Right wrist X-ray | lateral view | age 7.2 y, boy | initial study | 535x1426 —

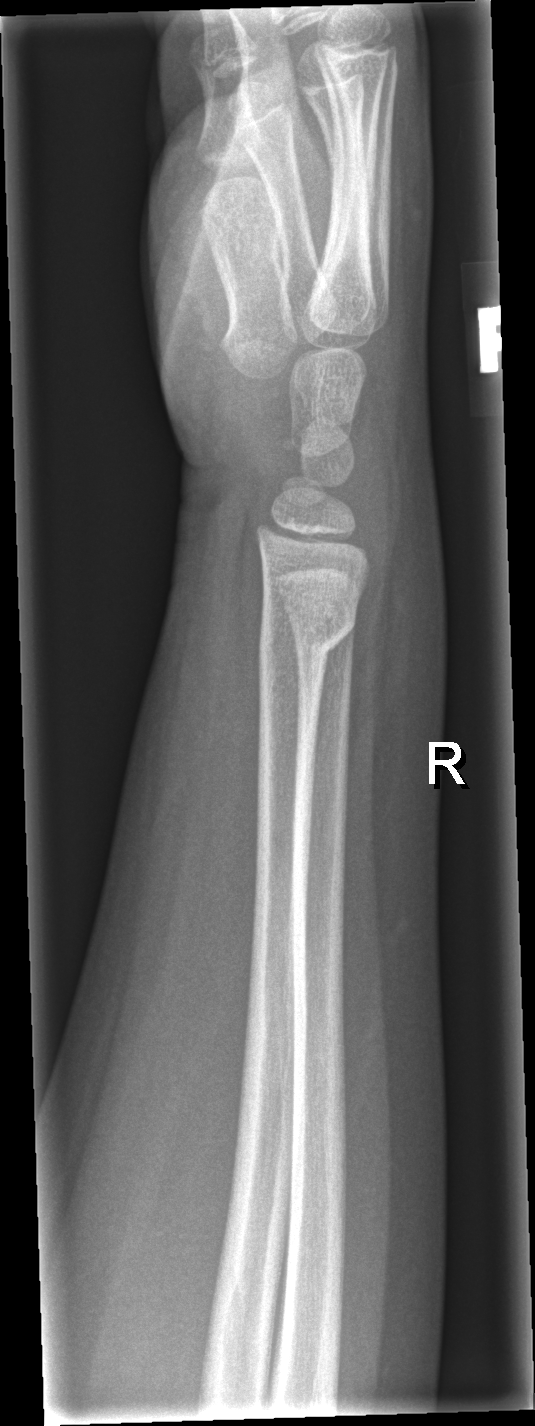
Findings: (bounding boxes in image-pixel xyxy) AO/OTA classification: 23r-M/2.1. Bone fracture — <255,607>-<360,667>.